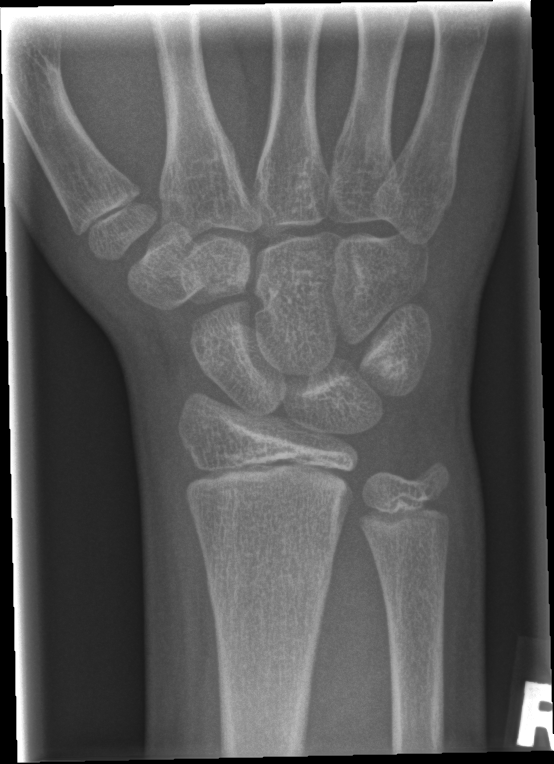 Posteroanterior view · right wrist X-ray · age 11.9 y, male · presentation radiograph · image size 554x764.
Q: Any fracture seen?
A: Fracture: [202, 551, 337, 610]
Q: What is the AO/OTA classification?
A: Fracture classified AO/OTA 23r-M/2.1